PA view | right wrist pediatric wrist radiograph | initial study | detector: Siemens —
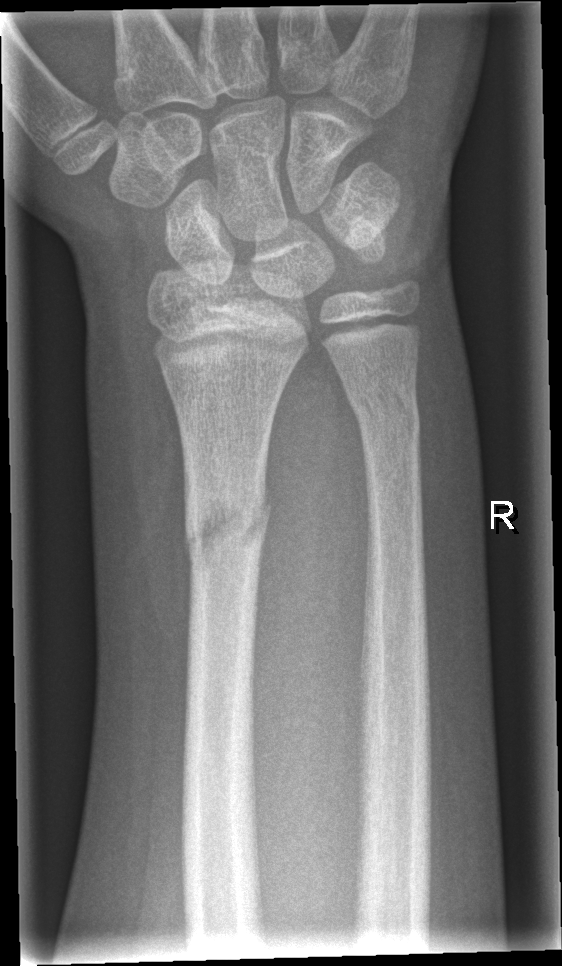
Q: Locate any fractures.
A: Two fractures at [x1=181, y1=473, x2=277, y2=577] [x1=342, y1=375, x2=427, y2=439]
Q: What is the AO/OTA classification?
A: AO/OTA classification: 23-M/3.1